Left wrist X-ray | lateral: 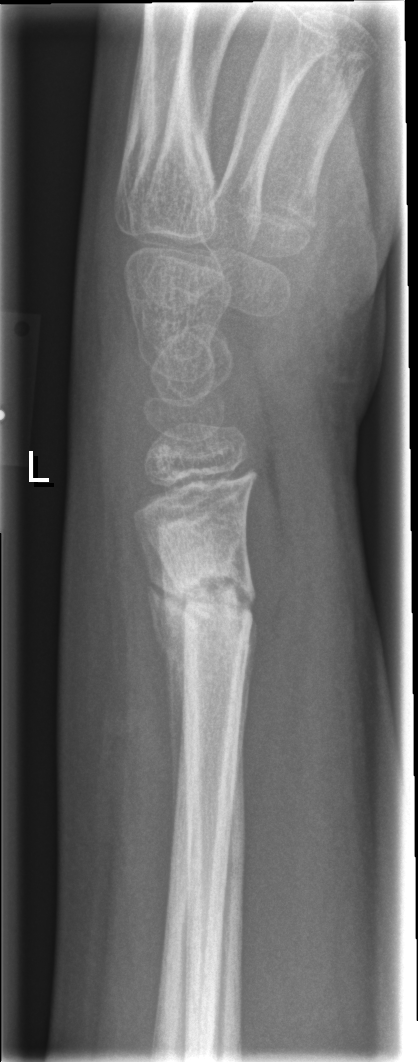
(boxes as x1,y1,x2,y2 (top-left / bottom-right, pixel units))
Q: Fracture present?
A: Bone fracture: 169,557,259,647
Q: Any periosteal thickening?
A: Periosteal thickening — 135,514,190,850